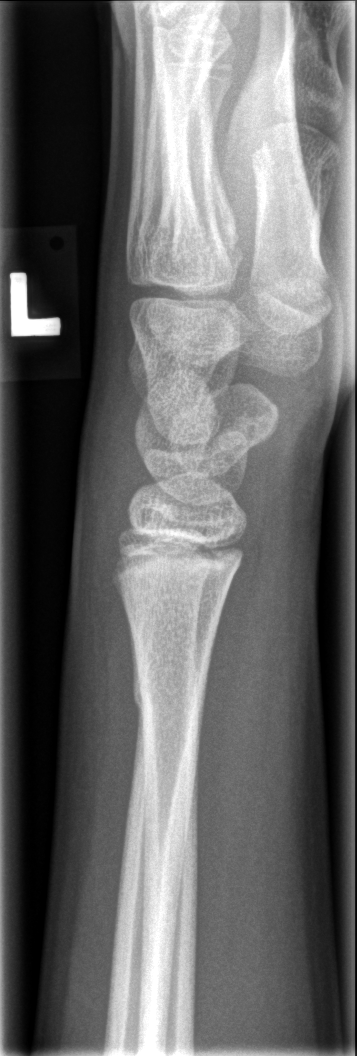 Lt wrist plain film · lat view · boy, 11.4 yo
FINDINGS — (coordinates are [x1, y1, x2, y2] in image pixels) Bone fracture: bbox(130, 660, 210, 719).